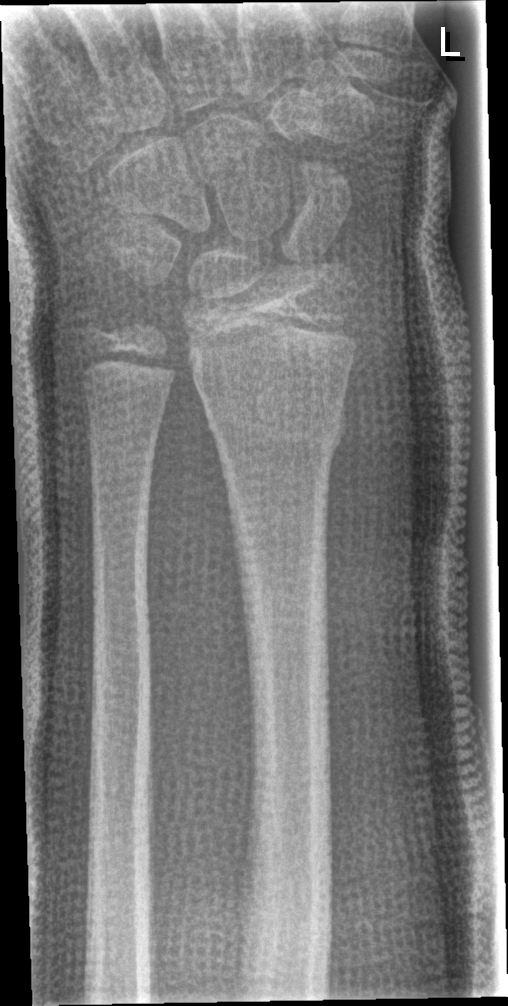

AP | L plain radiograph of the wrist | 12.8y M | cast in situ.
* Coordinates are [x1, y1, x2, y2] in image pixels.
* Fx — [x1=202, y1=400, x2=350, y2=450].